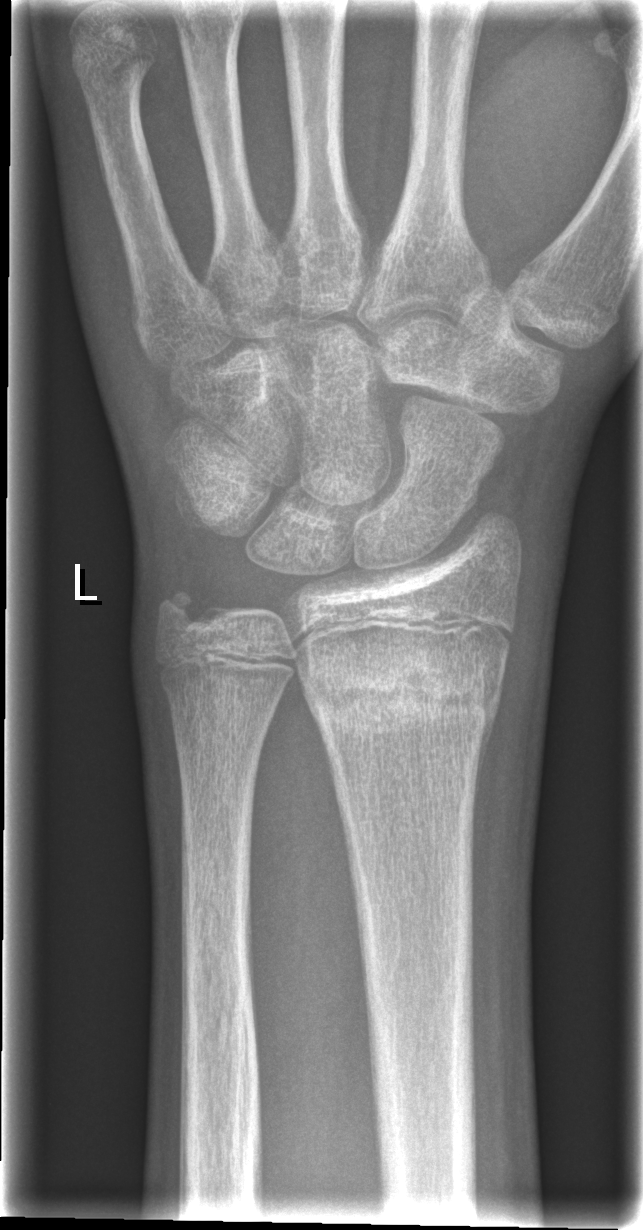
Frontal, L plain radiograph of the wrist, age 17 y, boy.
Reduced bone mineral density. AO code 23r-M/3.1; 23u-E/7. Fx — 301 647 505 755
  147 577 214 639.